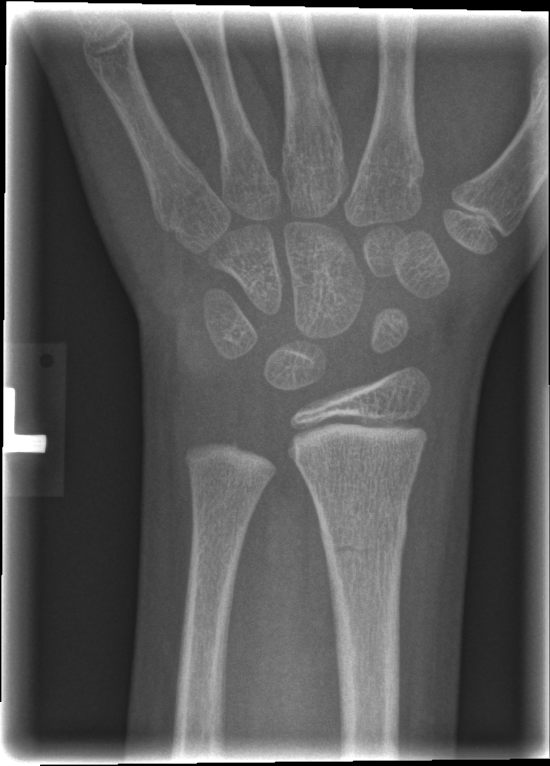 PA/AP projection; left wrist plain film; age 11.4 y, boy; index exam; 79.2 mm image width; 550 x 766 px:
Fracture — (319, 509, 408, 562).
Fracture classified AO/OTA 23r-M/3.1.